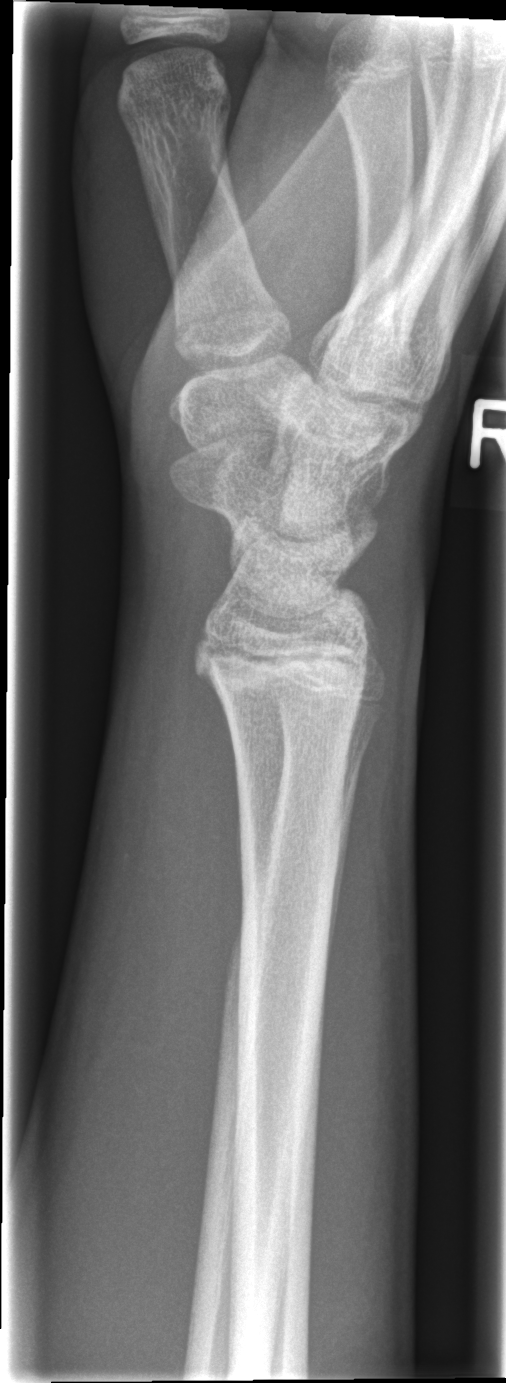 Lateral projection · right wrist plain radiograph of the wrist · pediatric patient (boy, age 15.3) · subsequent exam
Boxes as x1,y1,x2,y2 (top-left / bottom-right, pixel units). Bone fracture identified at (189, 622, 384, 705). Osteopenia. AO/OTA classification: 23r-E/2.1; 23u-E/7.